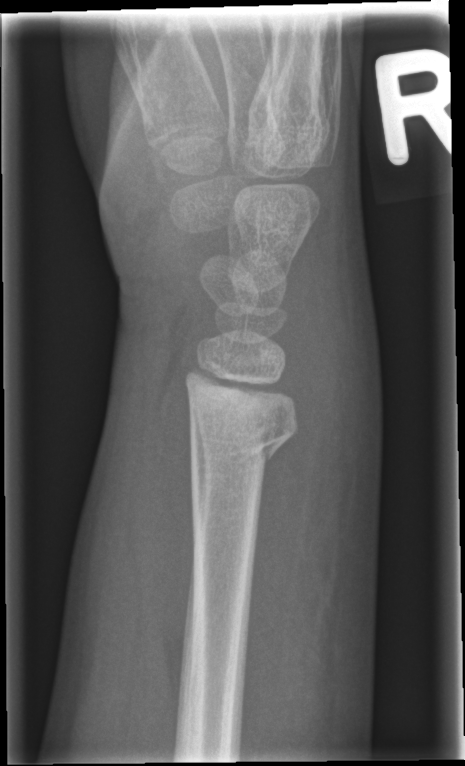 Right wrist XR · lateral view · presentation radiograph —
Fx: 195 401 301 472.
Soft tissue abnormality: 270 270 390 564.
Positive pronator fat-pad sign — 143 348 197 672.